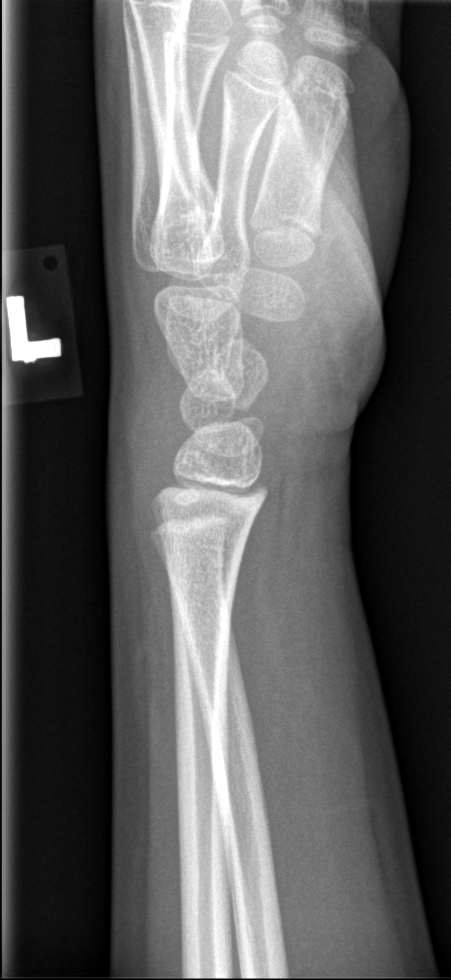

Lateral; left plain radiograph of the wrist; 7.8-year-old boy.
Findings: No fracture annotation.